Frontal, R wrist plain film, pediatric patient (male, age 5)

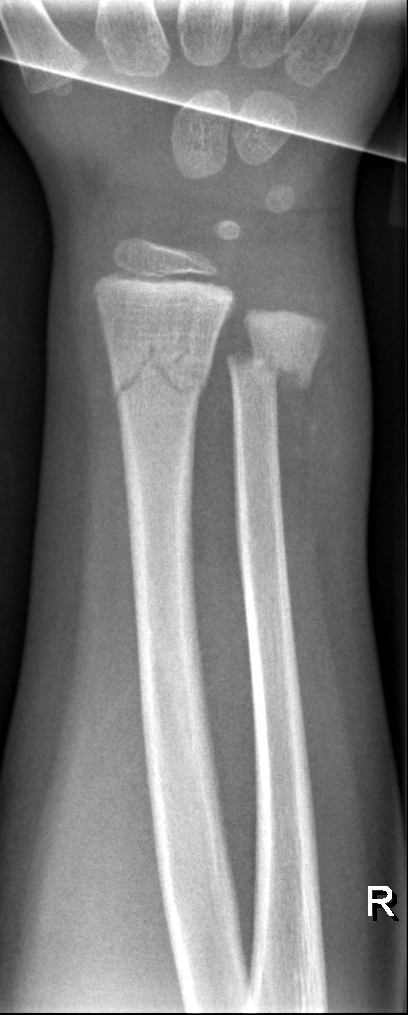
(bounding boxes in image-pixel xyxy)
Fx: 2 @ bbox(107, 325, 215, 406) bbox(225, 335, 315, 394)
AO code: 23-M/3.1